Rt wrist X-ray · lateral projection · pediatric patient (girl, age 11.5) · initial study · Siemens. 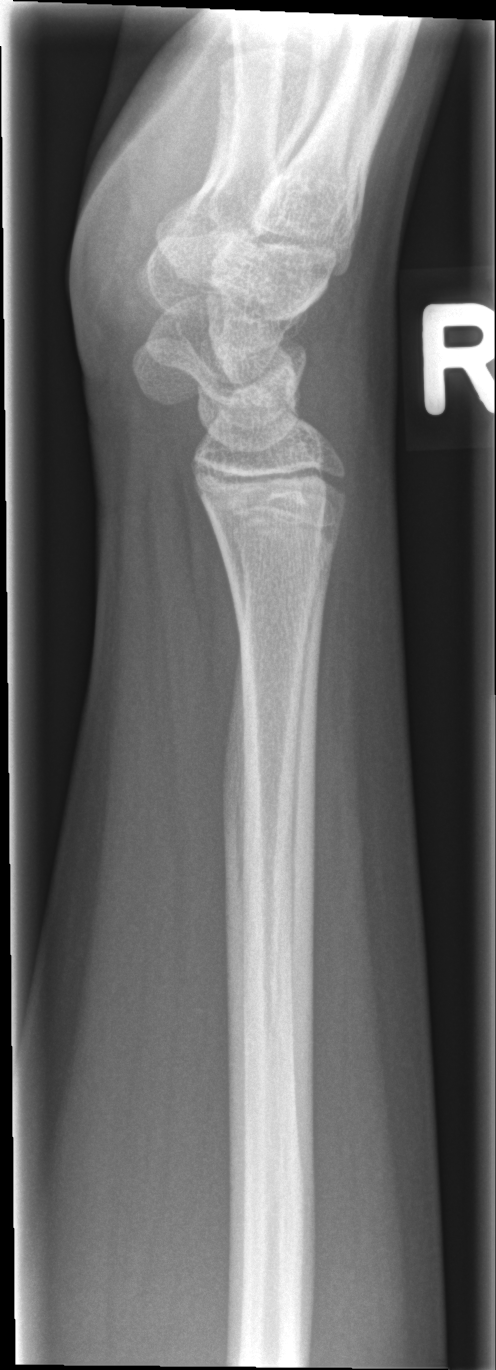

{"fracture": "none labeled"}